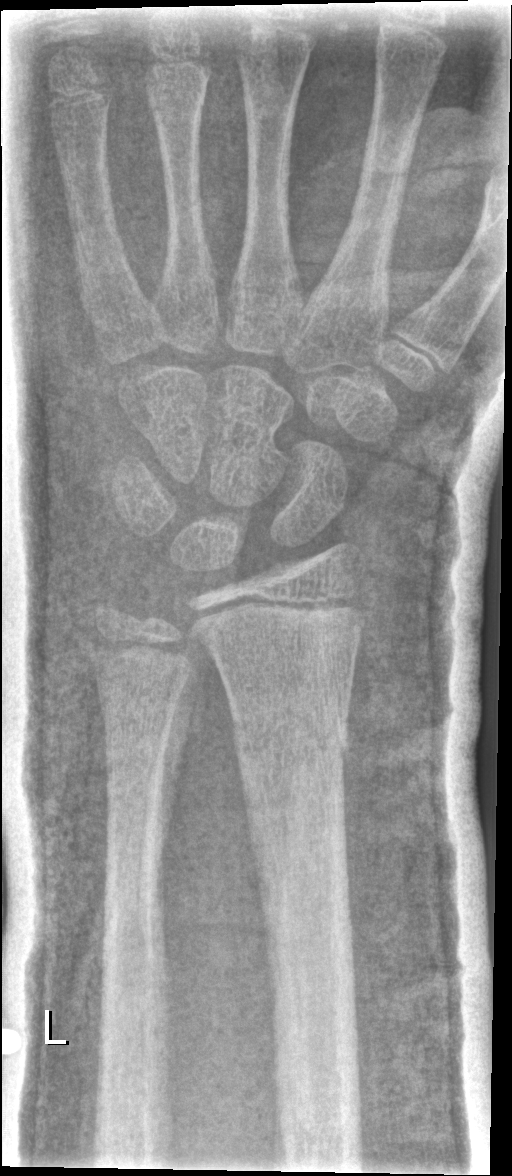
PA/AP view | left wrist XR | pediatric patient (boy, age 9.7) | cast in situ:
* Pixel coordinates, top-left origin, xyxy.
* One Fx at 229 719 351 791.